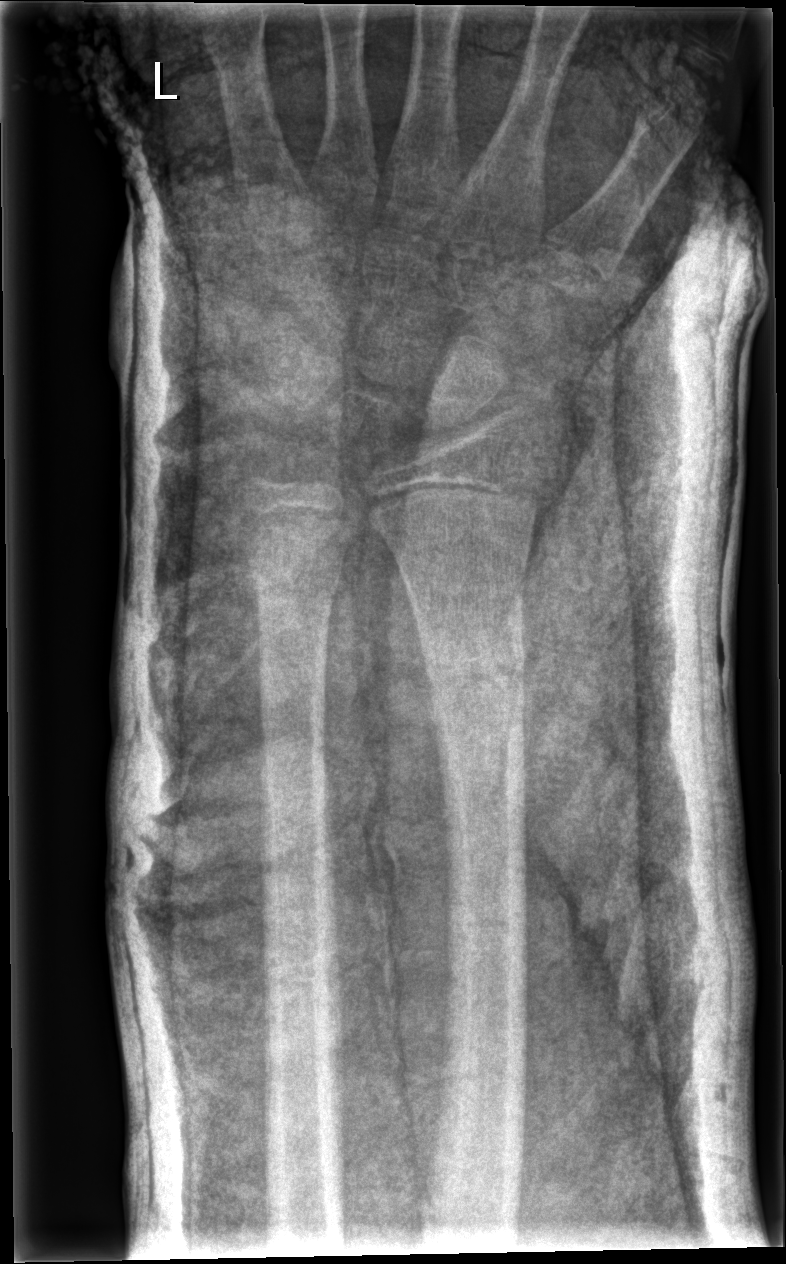 Posteroanterior view · left plain radiograph of the wrist · age 9.8 y, male · subsequent exam · imaged through cast · 786 by 1264 pixels:
(boxes as x1,y1,x2,y2 (top-left / bottom-right, pixel units))
Q: Fracture present?
A: Bone fractures — [x1=416, y1=619, x2=530, y2=711] [x1=242, y1=545, x2=348, y2=610]
Q: What is the AO/OTA classification?
A: AO/OTA classification: 23-M/2.1